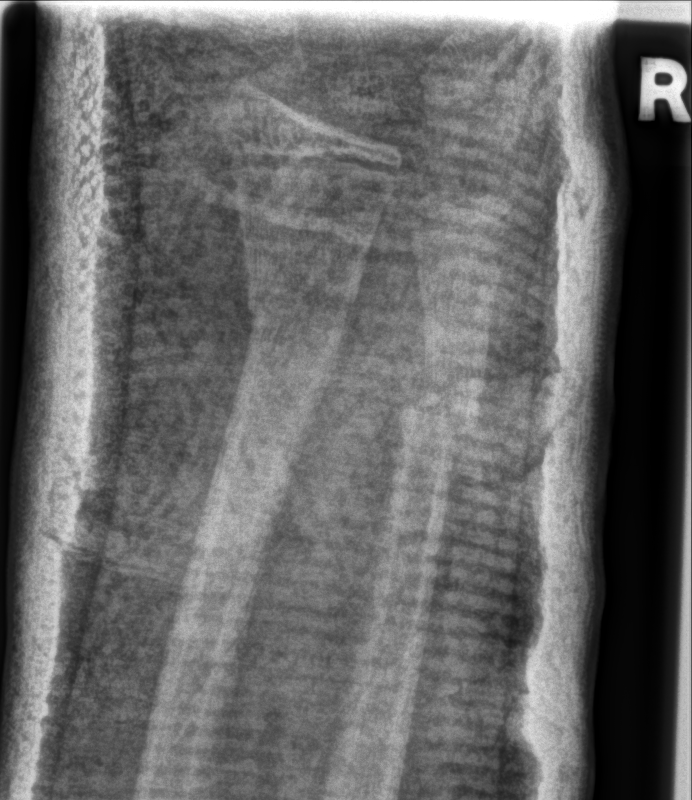
PA, right wrist plain film, 11.9y M, image width 99.6 mm, 692 x 800 px
Pixel coordinates, top-left origin, xyxy. Two Fx at [x1=392, y1=346, x2=491, y2=458] [x1=239, y1=280, x2=363, y2=369]. AO code 23-M/3.1.